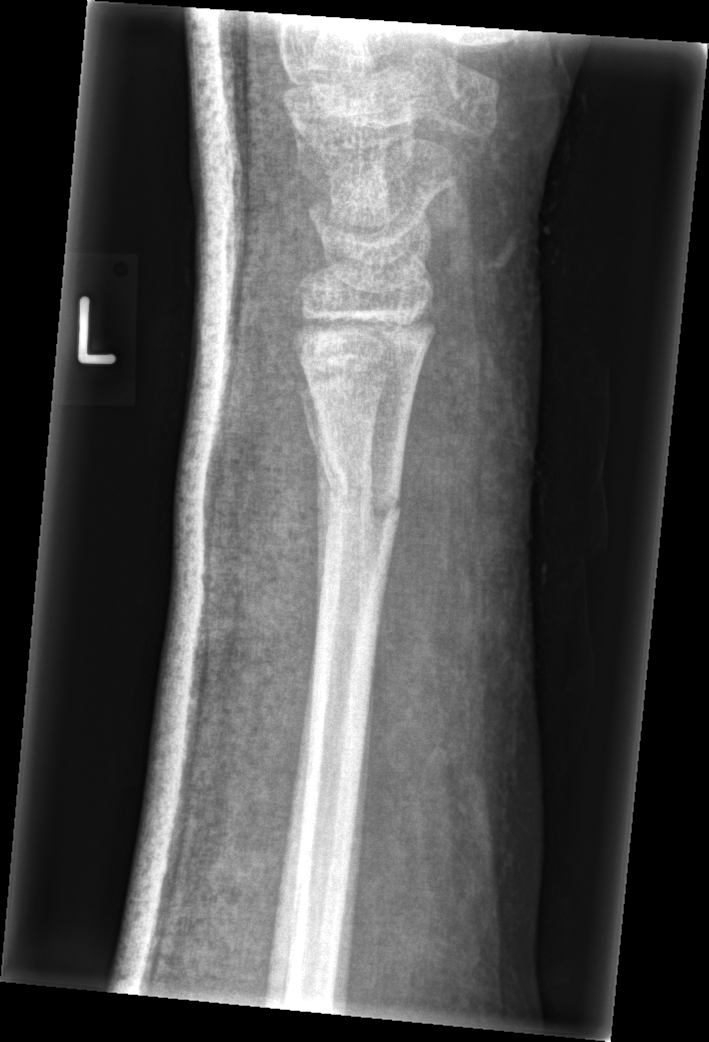 Left wrist plain radiograph of the wrist, lateral projection, imaged through cast, 709 by 1042 pixels:
fracture: (312, 448, 405, 544)
ao: 23r-M/3.1; 23u-M/2.1